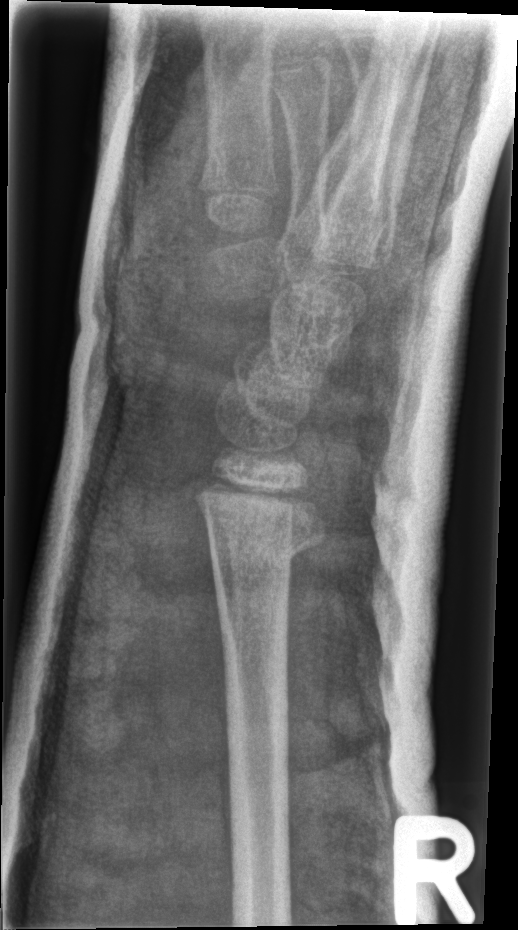 Lateral view, right plain radiograph of the wrist, 8.8-year-old girl, follow-up, imaged through cast, image 74.6 mm wide.
• AO code 23-M/2.1.
• Bone fracture — (205, 520, 329, 574).